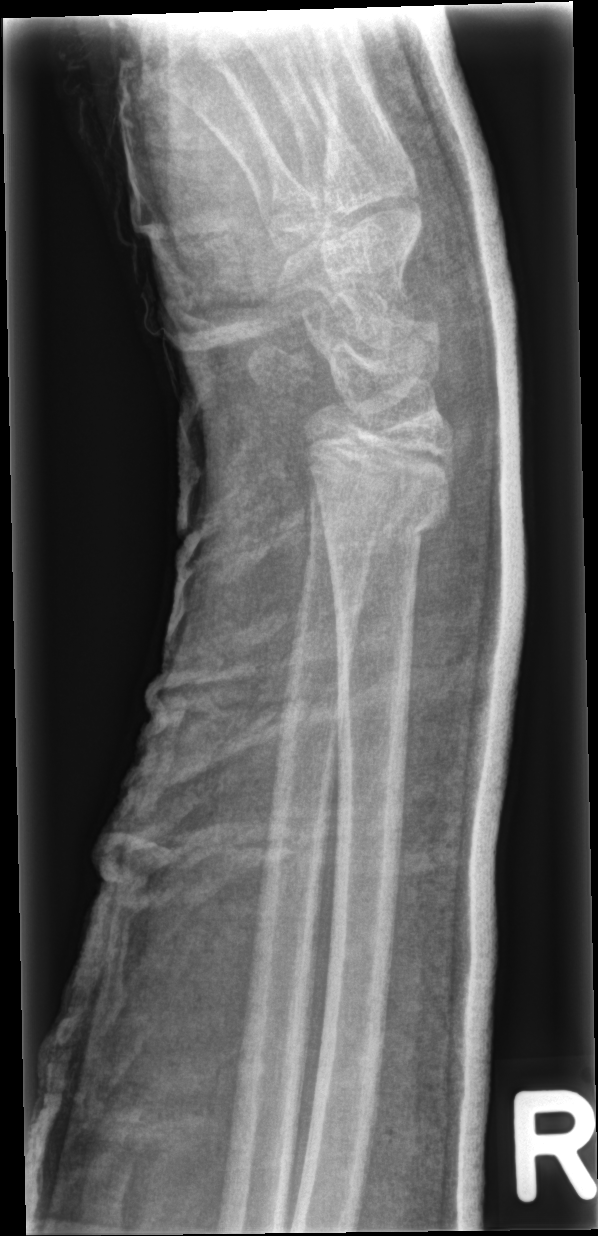 R wrist plain film; lat view:
One Fx at 319 451 460 560. AO/OTA classification: 23r-M/2.1; 23u-E/7.